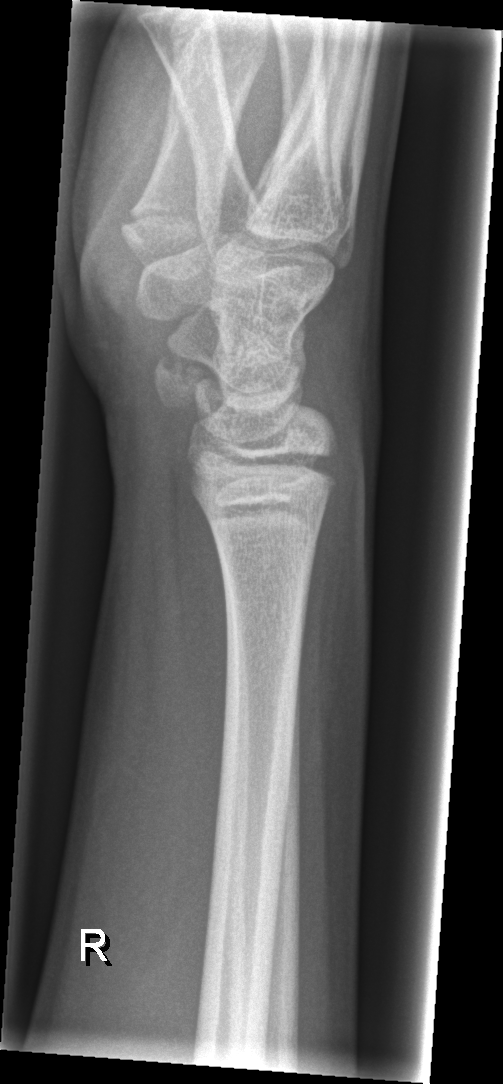 Right wrist X-ray · lateral projection —
FINDINGS: Fx: none.